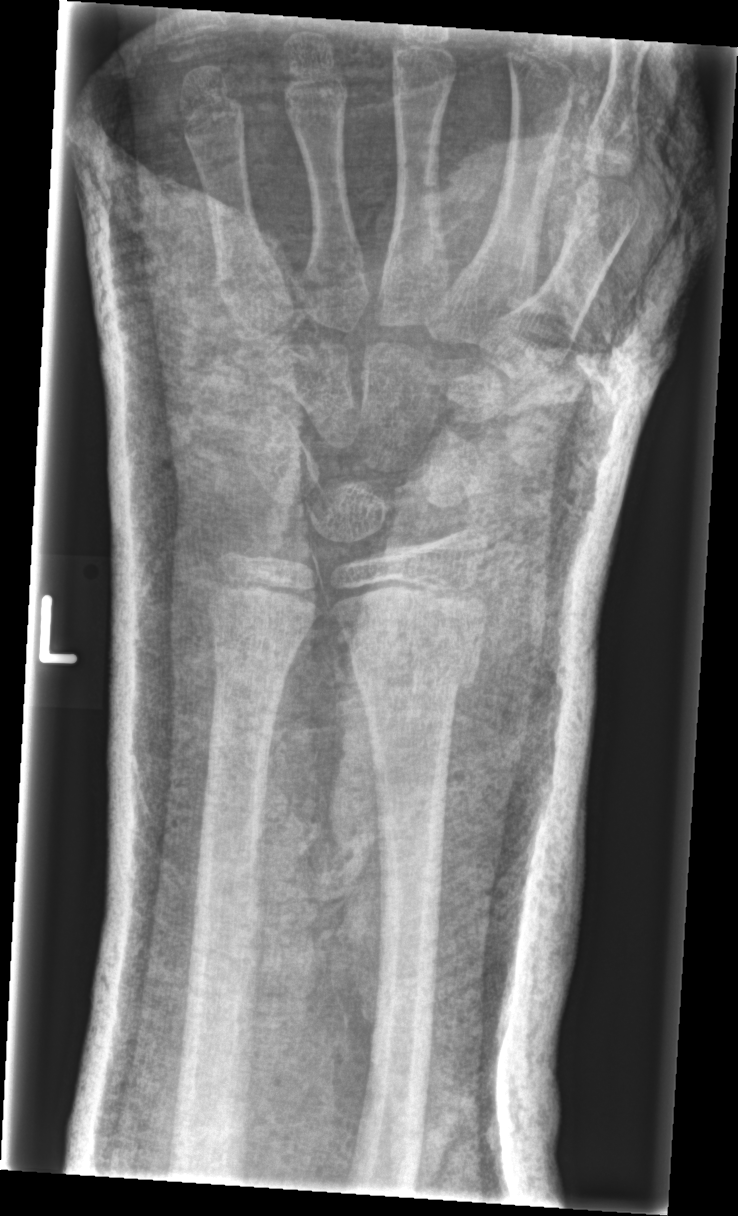 Left wrist plain radiograph of the wrist; PA projection; 738 x 1216 px:
FINDINGS: (pixel coordinates, top-left origin, xyxy) AO/OTA classification: 23r-M/3.1; 23u-M/2.1. Bone fracture identified at 346 626 483 700.